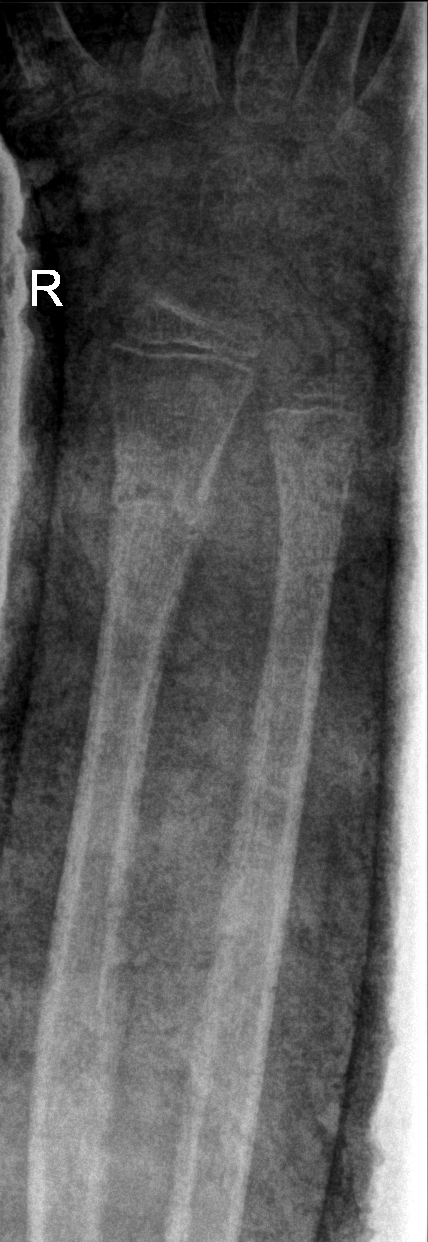 AP projection, R wrist XR
FINDINGS — (coordinates are [x1, y1, x2, y2] in image pixels) Fx: <105,471>-<211,552>. AO code 23-M/3.1.